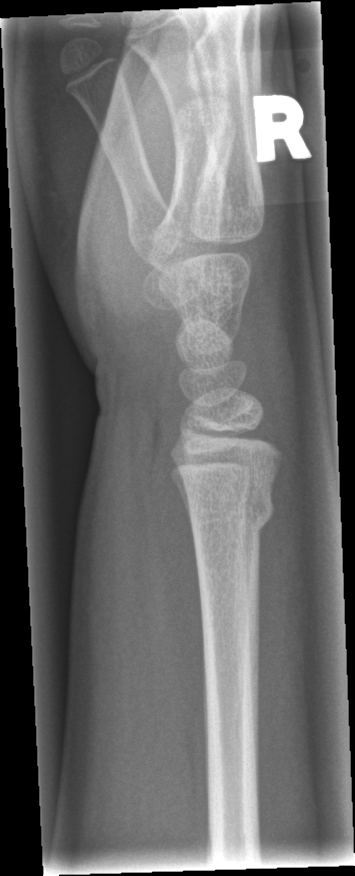
Lateral | right wrist X-ray | index exam.
FINDINGS: Fracture identified at [x1=181, y1=480, x2=278, y2=542]. AO code 23r-M/2.1.